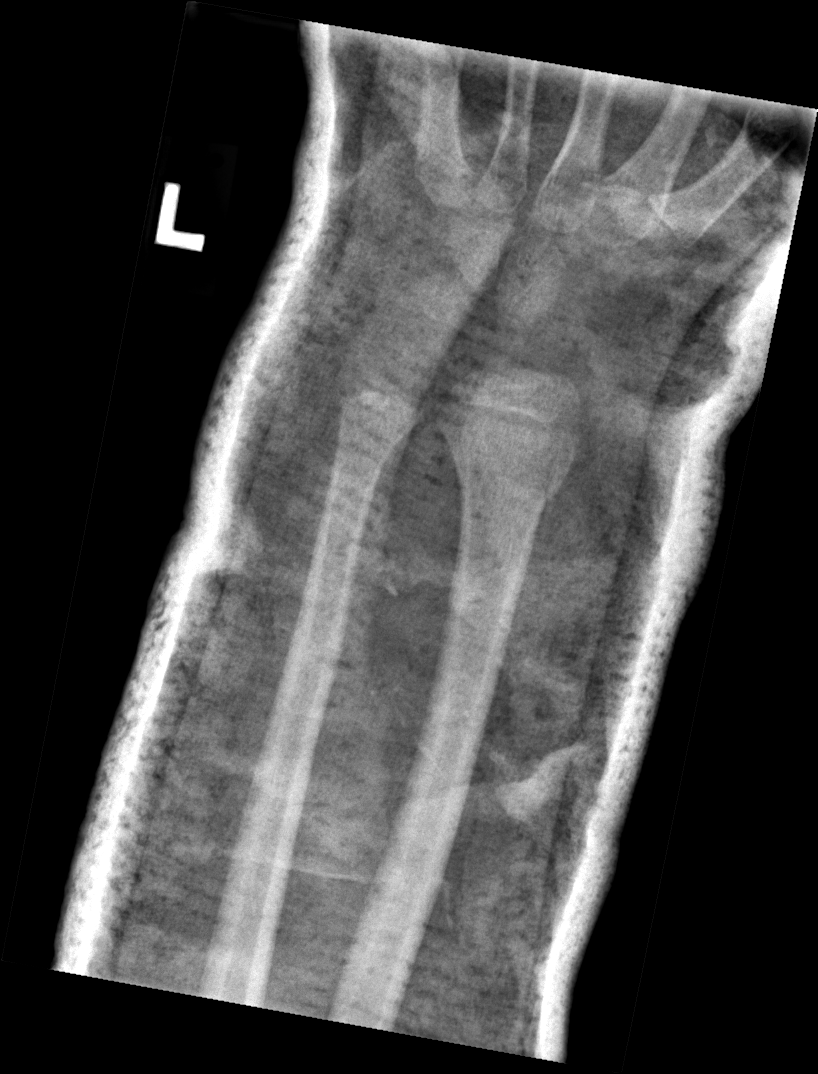 Left wrist plain film, posteroanterior view, cast present, 818 x 1074 px
FINDINGS: Fracture identified at 458,460,565,511. Fracture classified AO/OTA 23r-M/3.1.